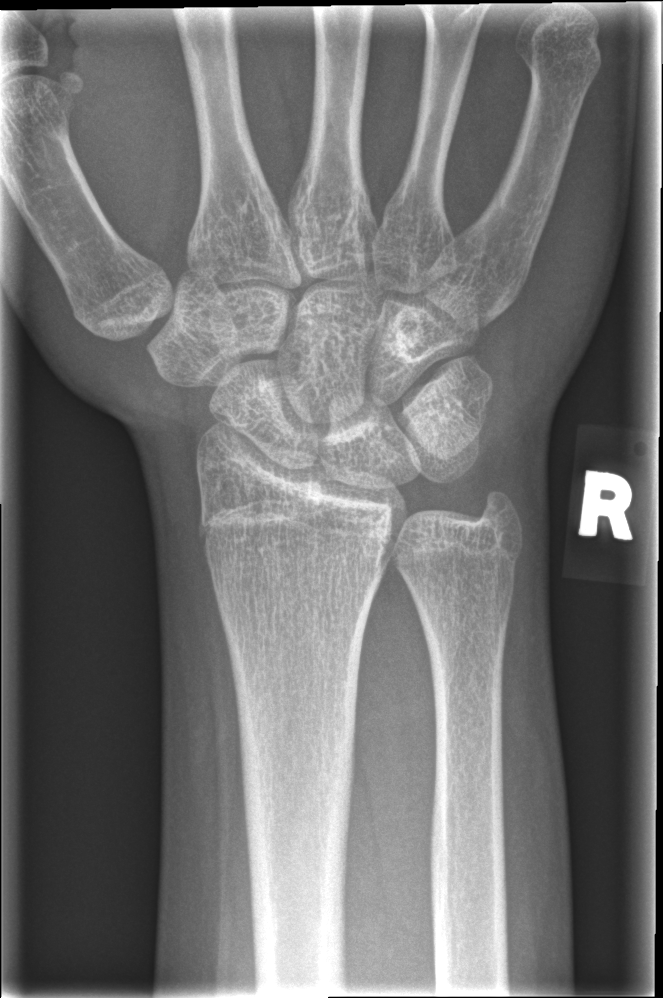 Posteroanterior · Rt pediatric wrist radiograph · 15.9-year-old girl
No fracture bounding box.